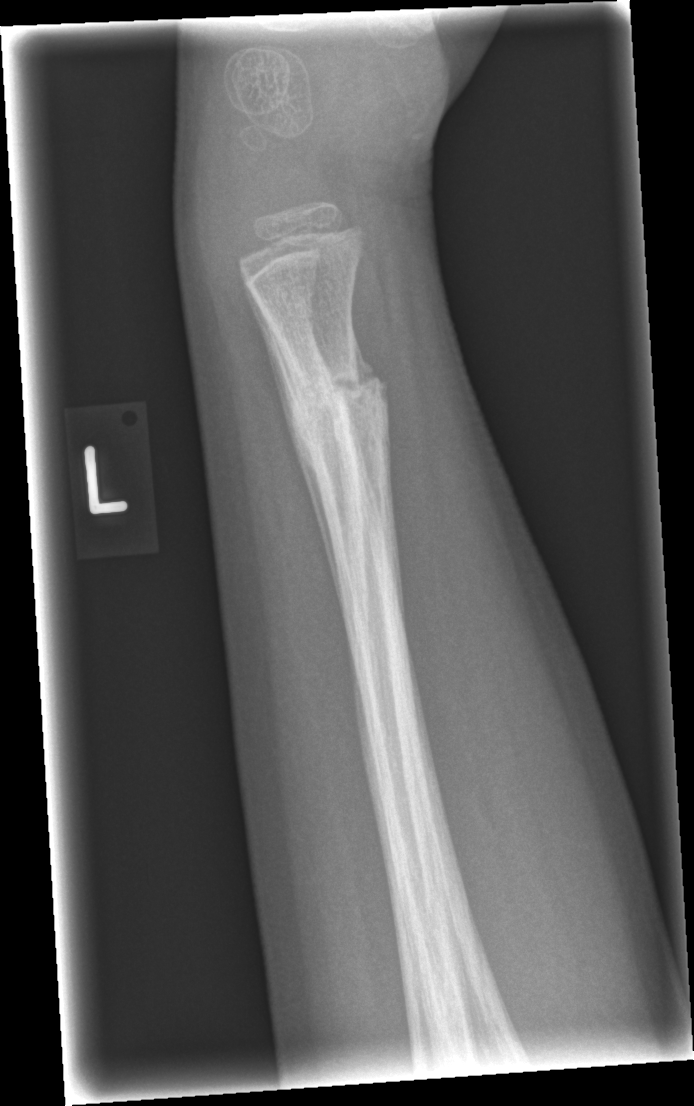
Lt pediatric wrist radiograph | lat view
Periosteal new bone: 240 269 349 645
  351 322 406 633
Osteopenia: present
AO code: 23-M/3.1
Bone fracture: 1 @ 290 353 388 462